Lateral; Lt plain radiograph of the wrist; in cast; 542 by 833 pixels:

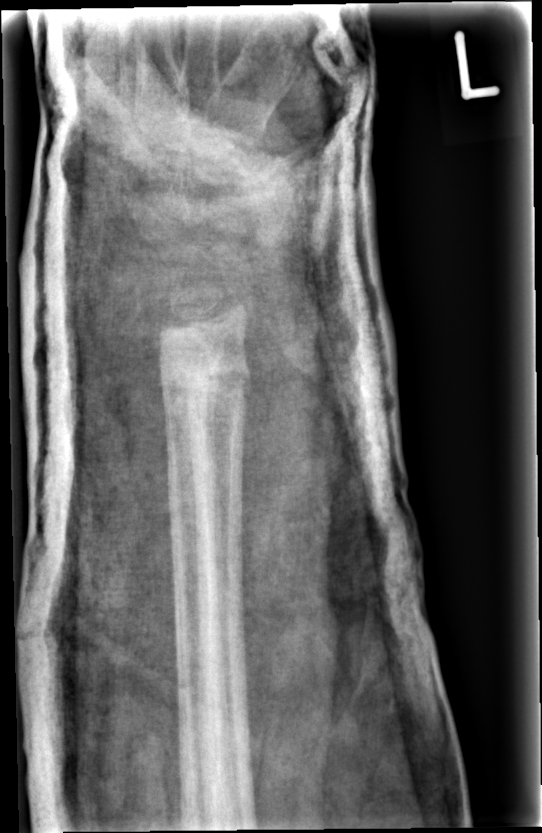
Fracture identified at 160,332,254,414.